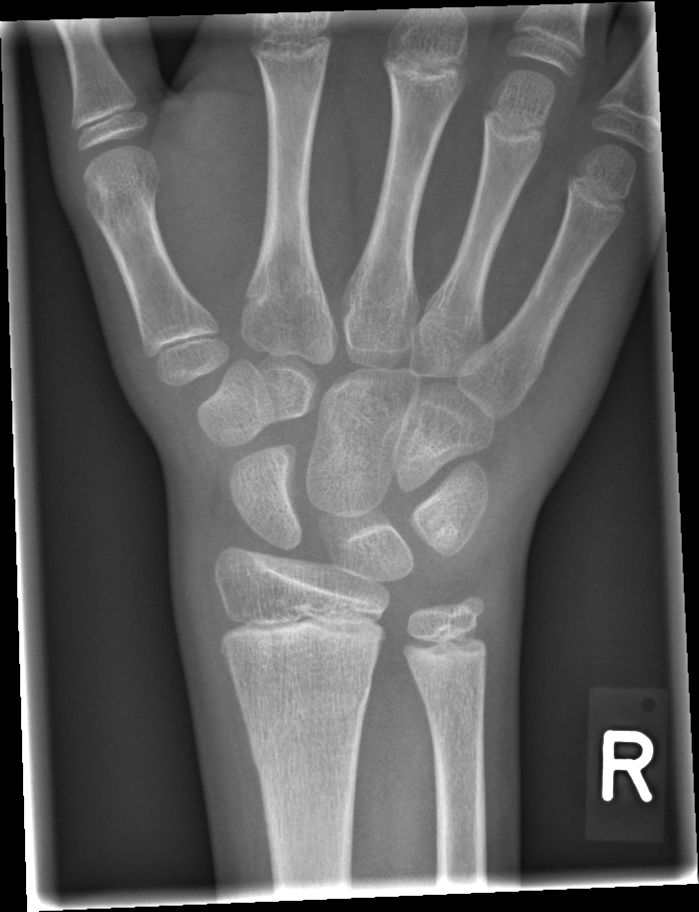 Frontal | Rt pediatric wrist radiograph | pediatric patient (male, age 12.4) | presentation radiograph —
{
  "_coords": "boxes as x1,y1,x2,y2 (top-left / bottom-right, pixel units)",
  "fracture": "[x1=236, y1=676, x2=373, y2=768]"
}